Frontal · right wrist radiograph · 10.2y F · presentation radiograph 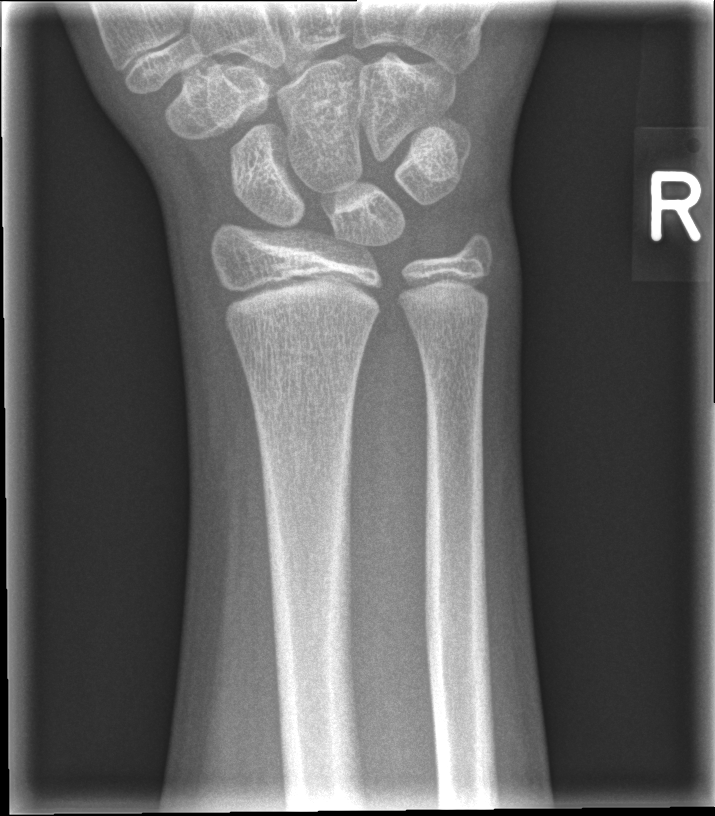

Findings: No fracture bounding box.